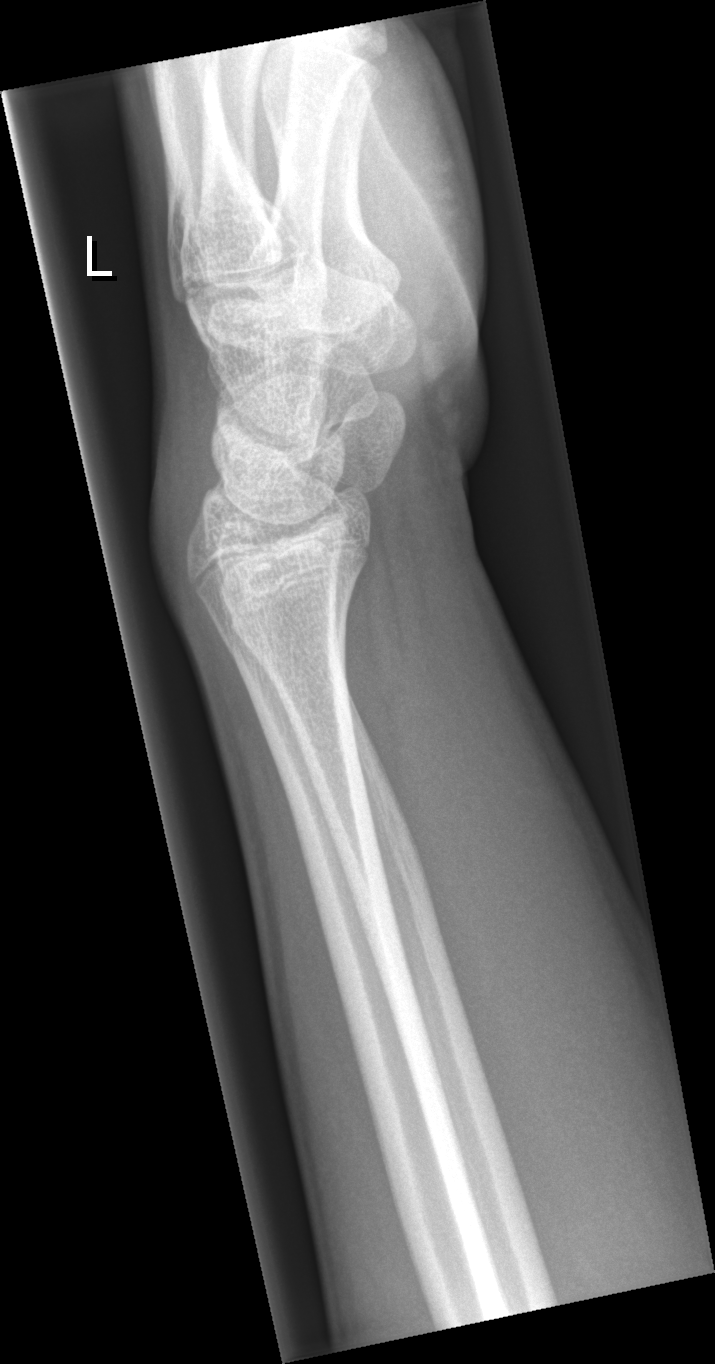

Lateral view, Lt wrist XR, 715 x 1364 px:
* No fracture labeled.